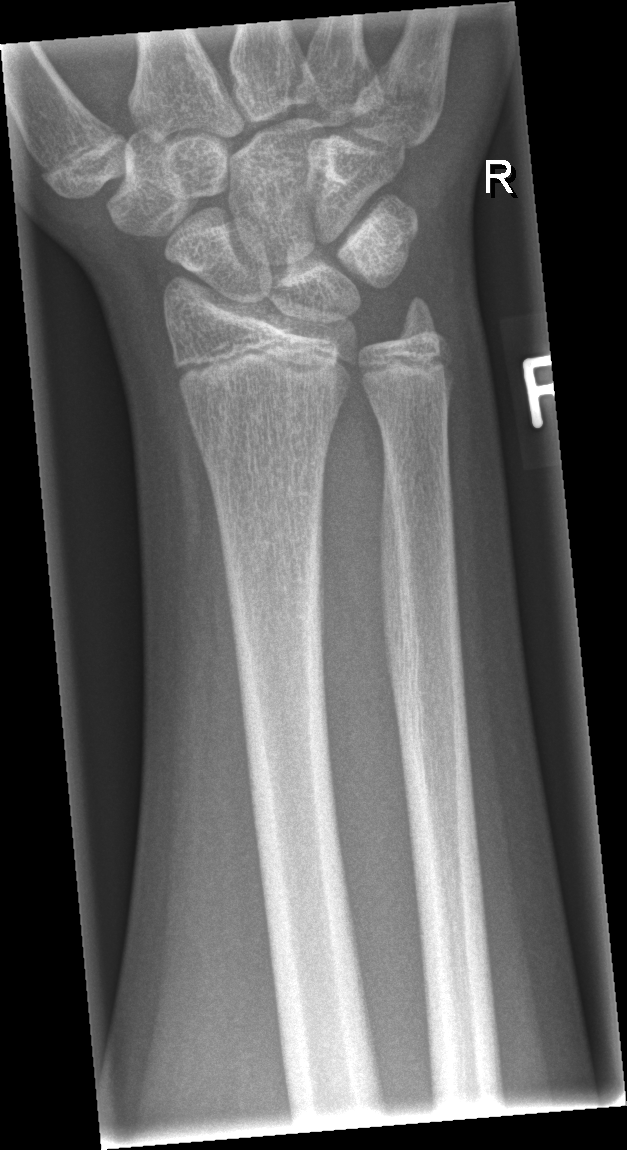
Rt wrist radiograph, AP view, age 12.8 y, female, acquired on Siemens, image size 627x1150 —
Fx: none labeled